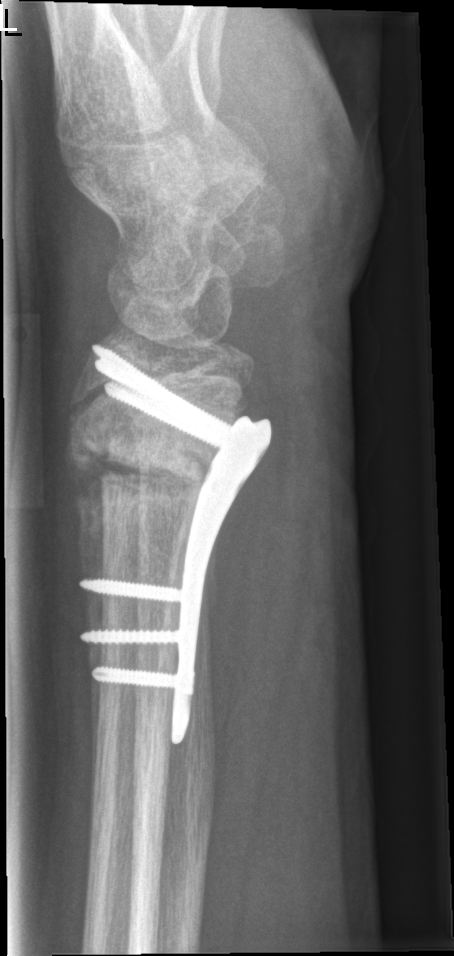

Left wrist XR · lat · 16.7y M · image size 454x956
• Fracture — [65, 435, 203, 508].
• Metallic implant — [88, 346, 268, 722].